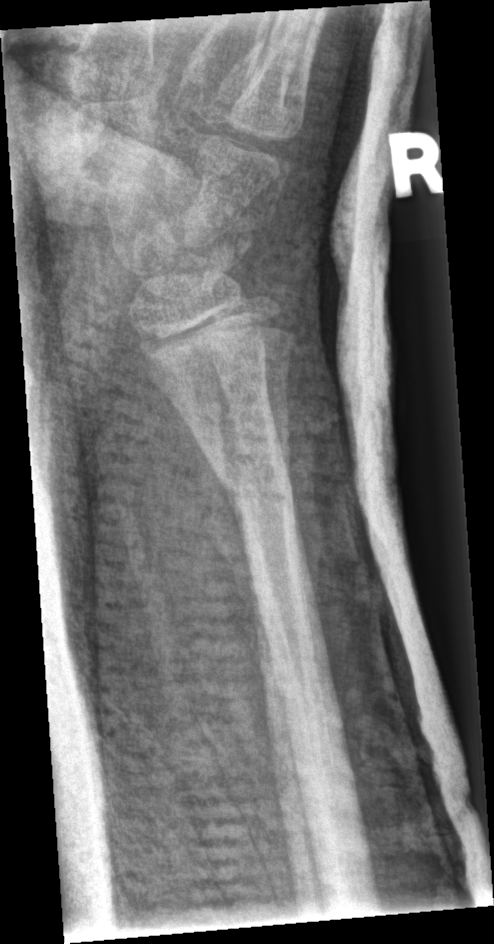
Right wrist plain radiograph of the wrist; lateral view; imaged through cast; image width 71.1 mm; image size 494x944.
Fracture: 199,429,300,519.